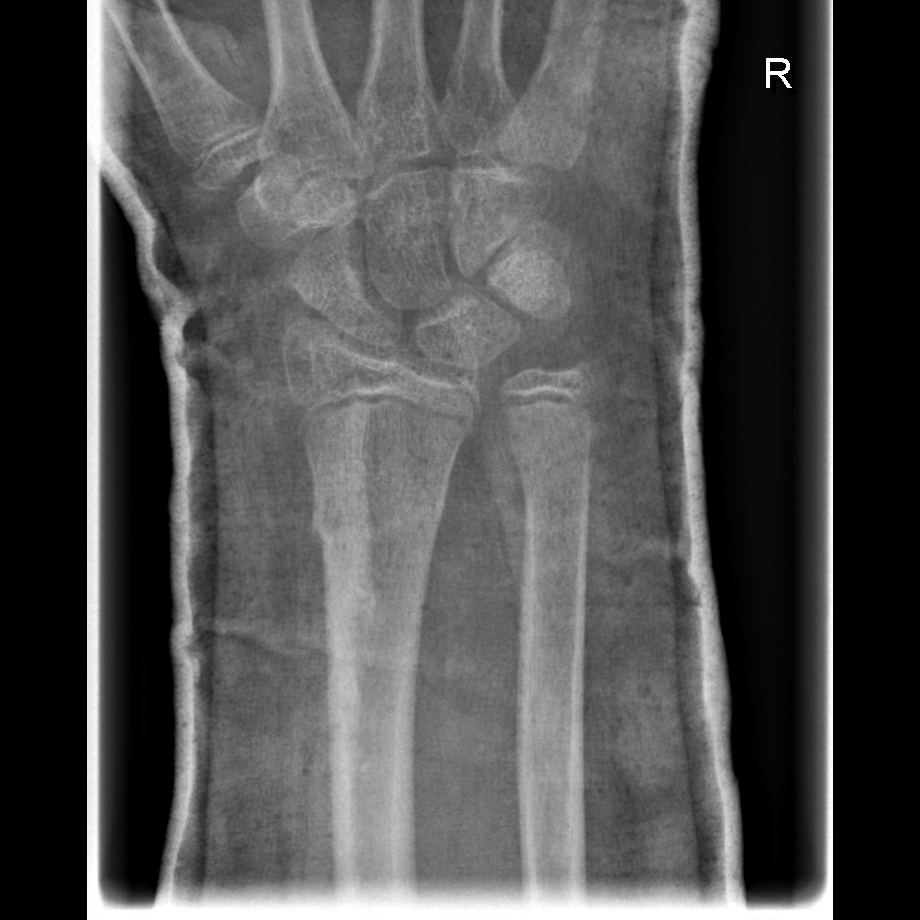 Right wrist plain radiograph of the wrist; AP; age 11.9 y, girl; imaged through cast; 920x920.
Fracture — (left=307, top=476, right=449, bottom=561).